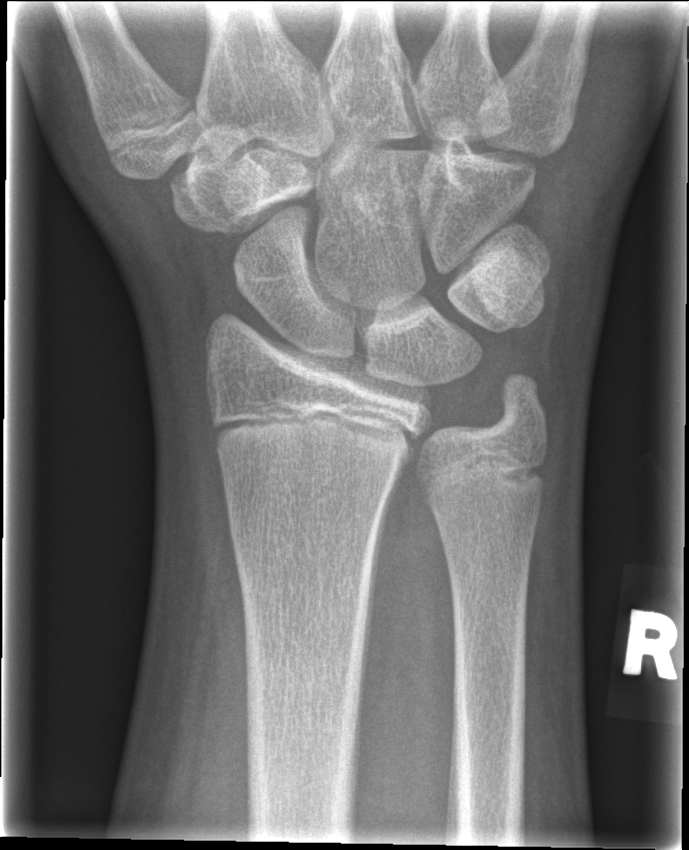

R wrist X-ray, AP projection:
• Fx — <485,362>-<555,432>.
• AO code 23r-M/2.1.